Left wrist X-ray; lateral view; 15.8-year-old girl; initial study.
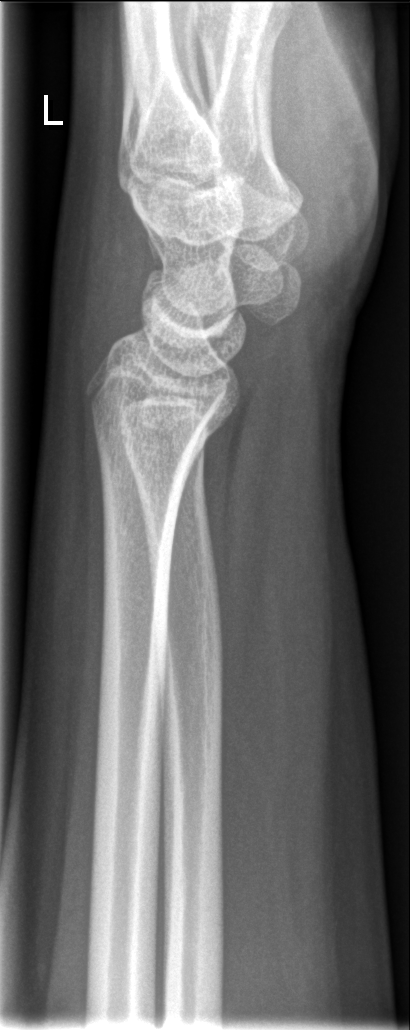

Findings: Fracture: none labeled.